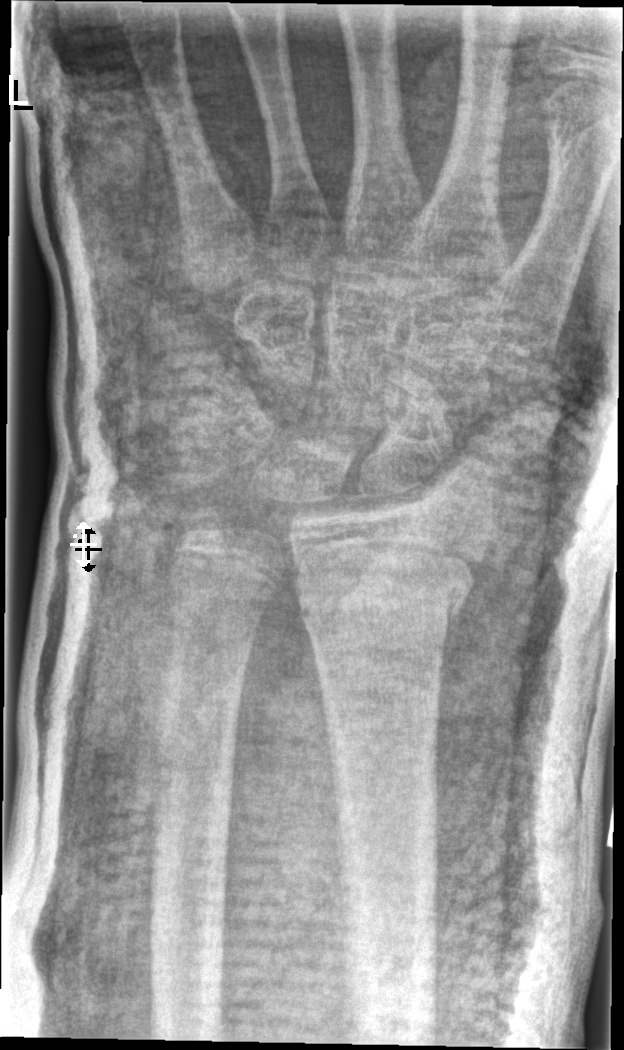

L wrist plain film, PA view, pediatric patient (boy, age 12.9), imaged through cast, Siemens —
AO classification = 23r-M/3.1; 23u-E/7
Fx = 283 549 479 625